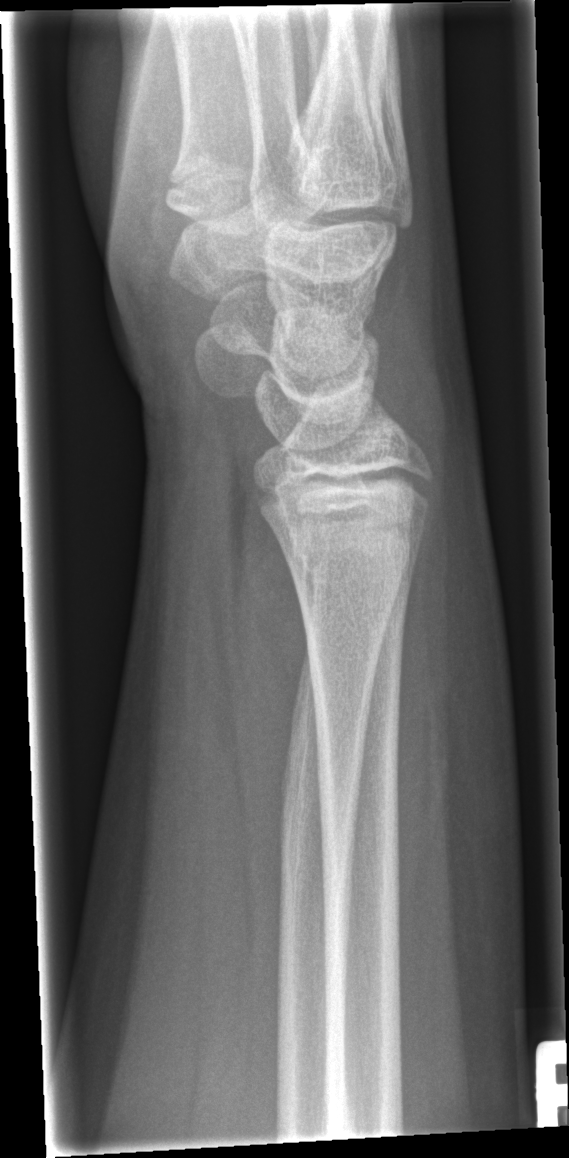

Rt wrist radiograph | lateral | 12.6-year-old boy:
{"fracture": "present but not clearly seen in this view"}